Lateral projection | Lt plain radiograph of the wrist 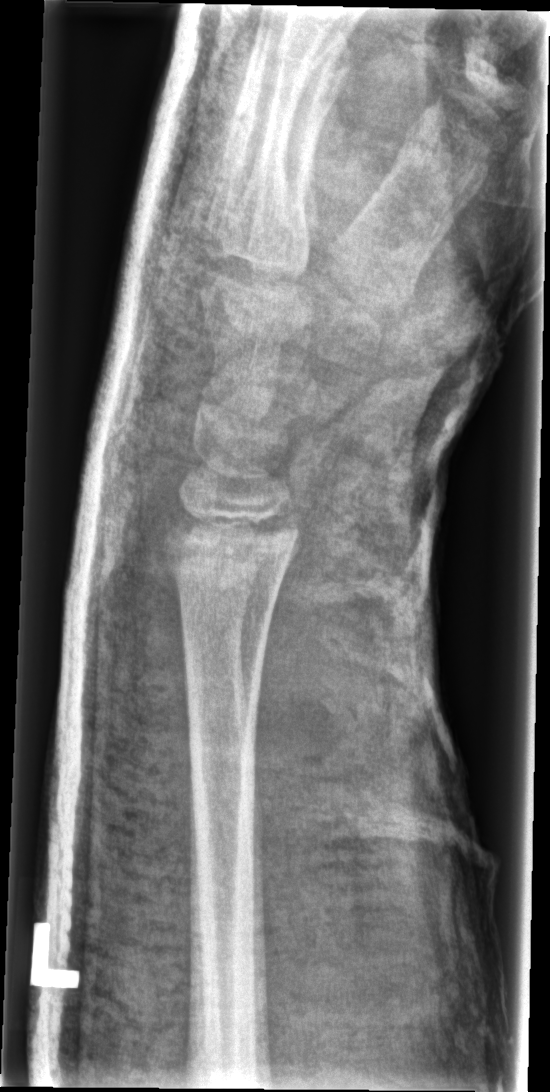 Bone fracture = present but not clearly seen in this view
AO/OTA = 23r-E/2.1